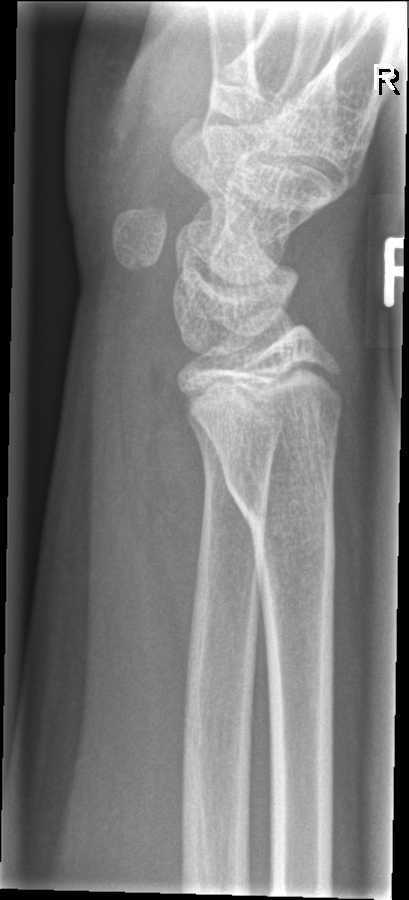
Rt wrist plain film | lateral projection —
(pixel coordinates, top-left origin, xyxy)
Bone fracture = 218,438,340,541